Rt wrist XR · lateral view · age 13.3 y, male · 486x1212 — 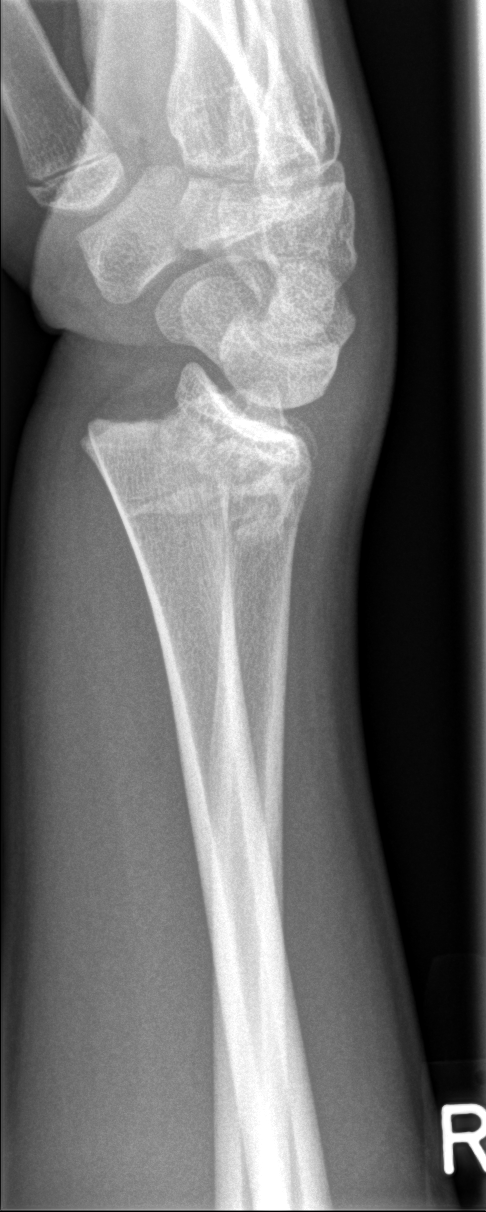 fracture: 1 @ [76, 358, 318, 577]
ao: 23r-E/2.1; 23u-E/7